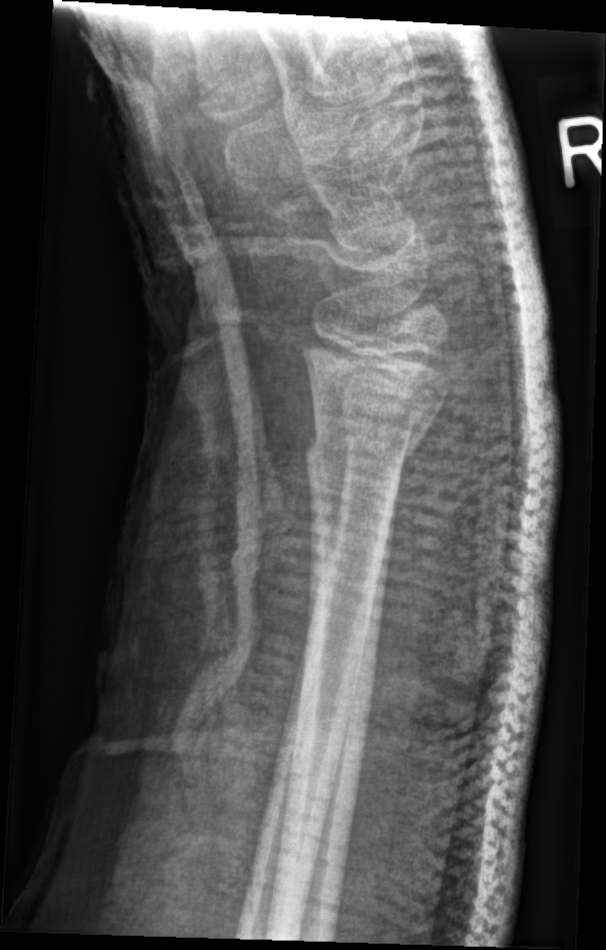

Lateral view, Rt wrist X-ray, subsequent exam, in cast, acquired on Siemens —
(pixel coordinates, top-left origin, xyxy)
Fx: (300, 407, 438, 486)